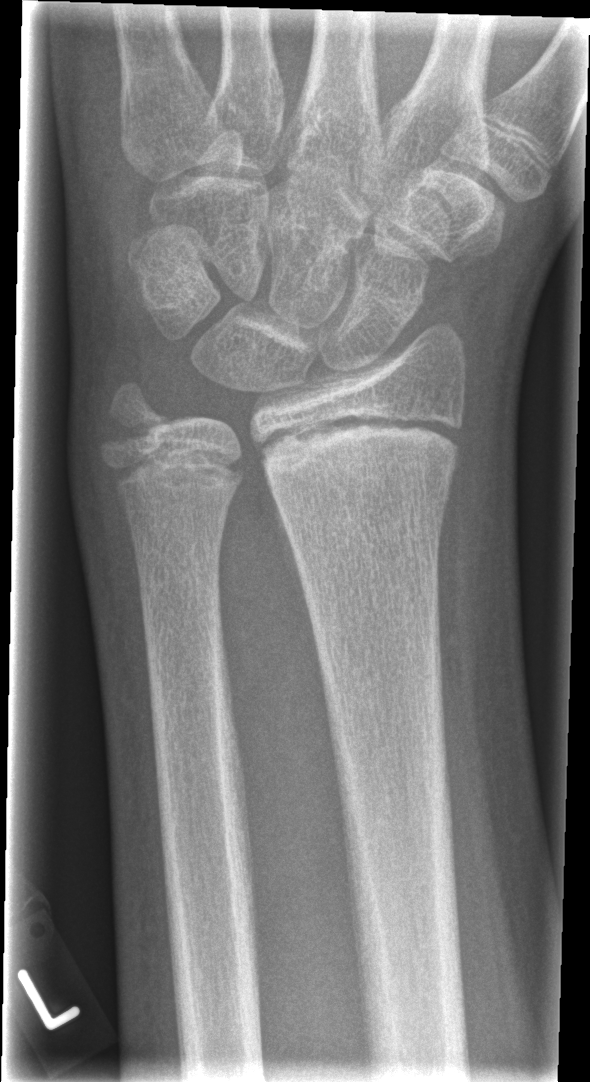
Left wrist X-ray · AP view · 13.9-year-old boy
FINDINGS: Fx: (257, 409, 468, 518); (87, 369, 175, 459). AO code 23r-M/3.1; 23u-E/7. One periosteal new bone at (267, 468, 317, 631).